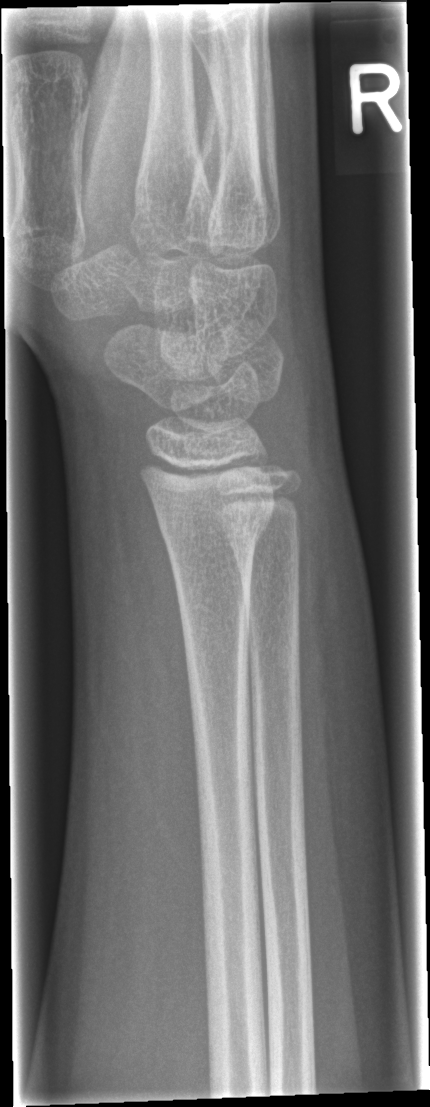

Lat projection · right wrist radiograph —
* Bounding boxes in image-pixel xyxy.
* AO code 23r-M/2.1.
* One fracture at 150 492 278 551.